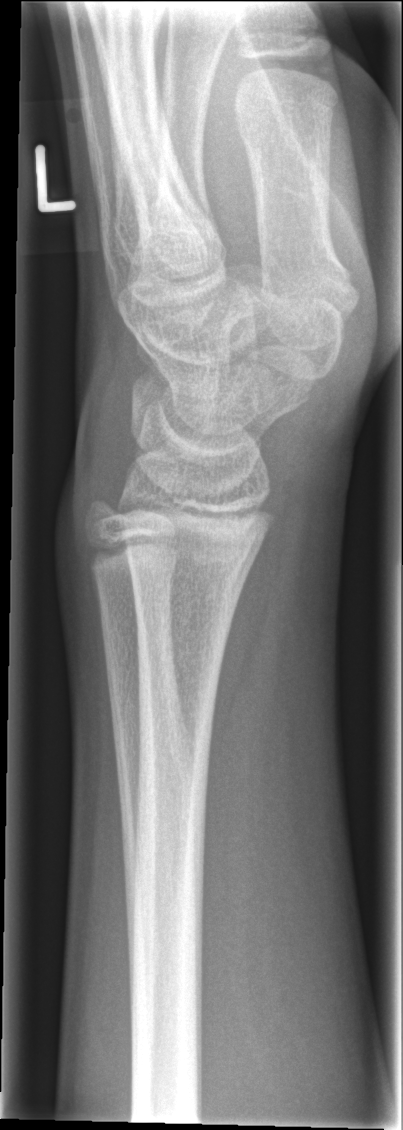 Lat projection, L wrist XR:
Q: Any fracture seen?
A: No fracture labeled